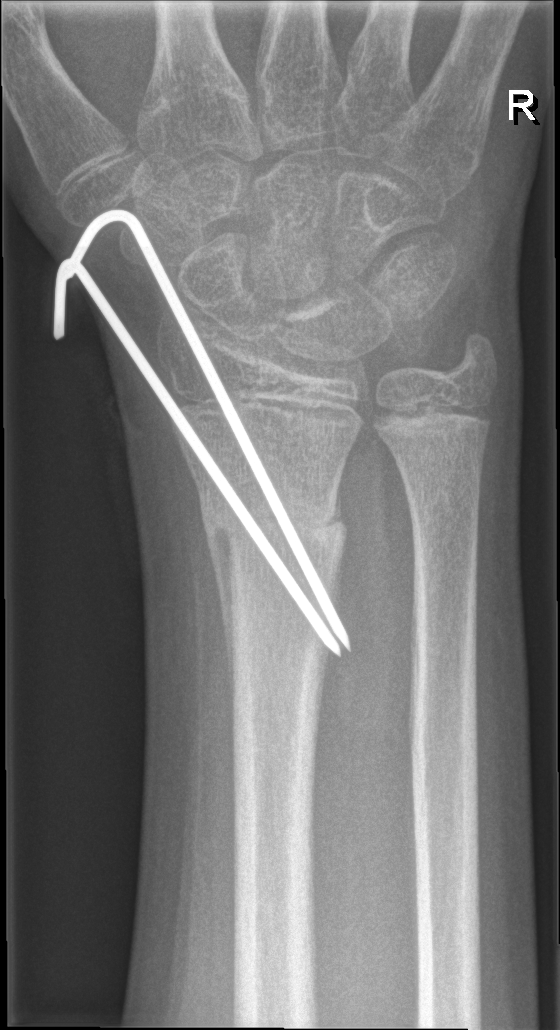
Rt wrist X-ray, posteroanterior, 13.2-year-old boy, Siemens, 560 x 1030 px —
Fracture classified AO/OTA 23r-M/3.1; 23u-E/1.
Periosteal reaction: bbox(202, 513, 234, 735).
Metal identified at bbox(28, 195, 378, 682).
Bone fracture identified at bbox(199, 486, 348, 569).